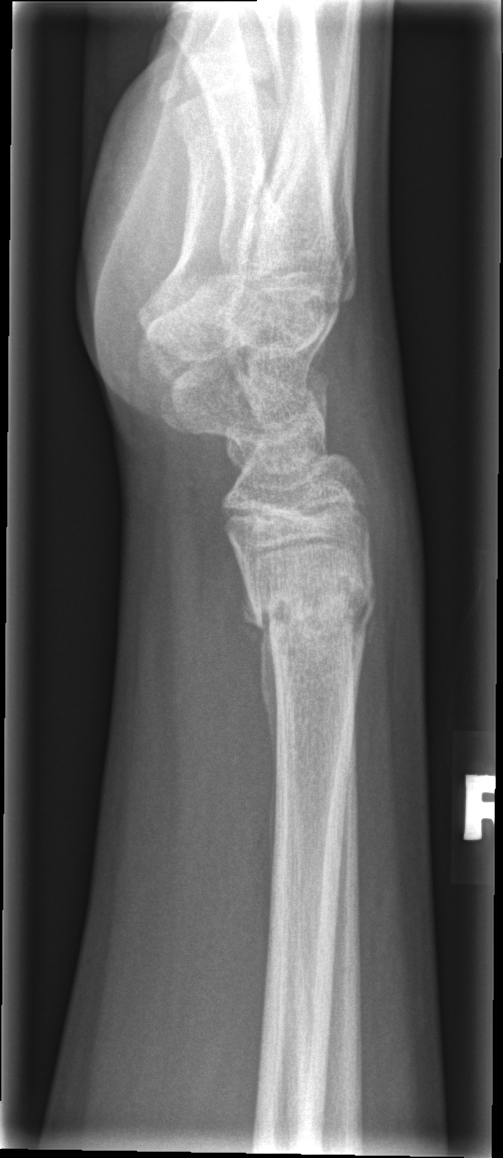
Lateral projection | Rt plain radiograph of the wrist:
Boxes as x1,y1,x2,y2 (top-left / bottom-right, pixel units).
One periosteal thickening at <240,569>-<280,870>.
Bone fracture: <242,564>-<379,654>.
Reduced bone mineral density.
AO code 23r-M/3.1; 23u-E/7.